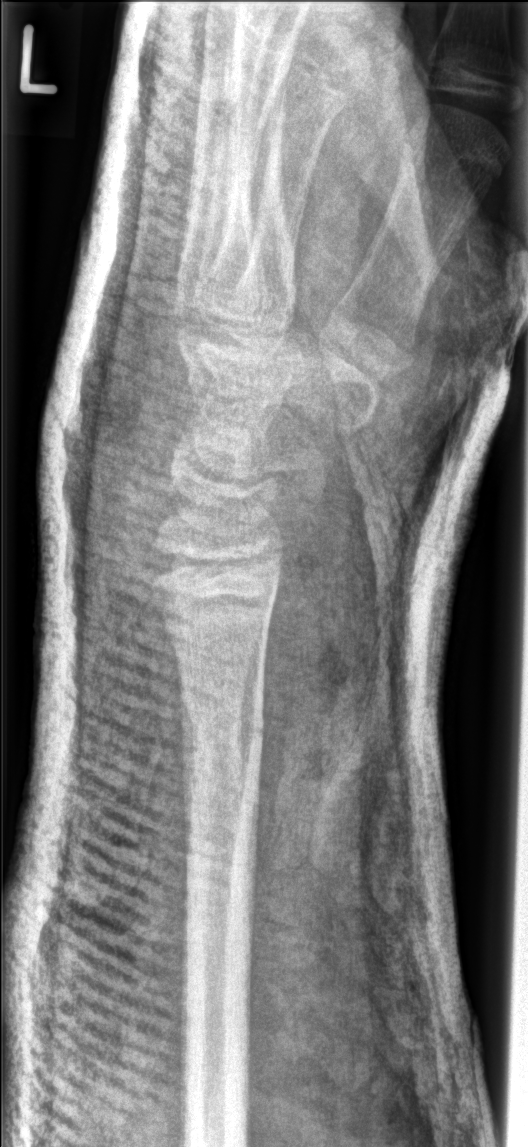

Lateral view; Lt wrist X-ray; 11.1-year-old male; 528x1147
Pixel coordinates, top-left origin, xyxy. Bone fracture — <174,688>-<271,751>.